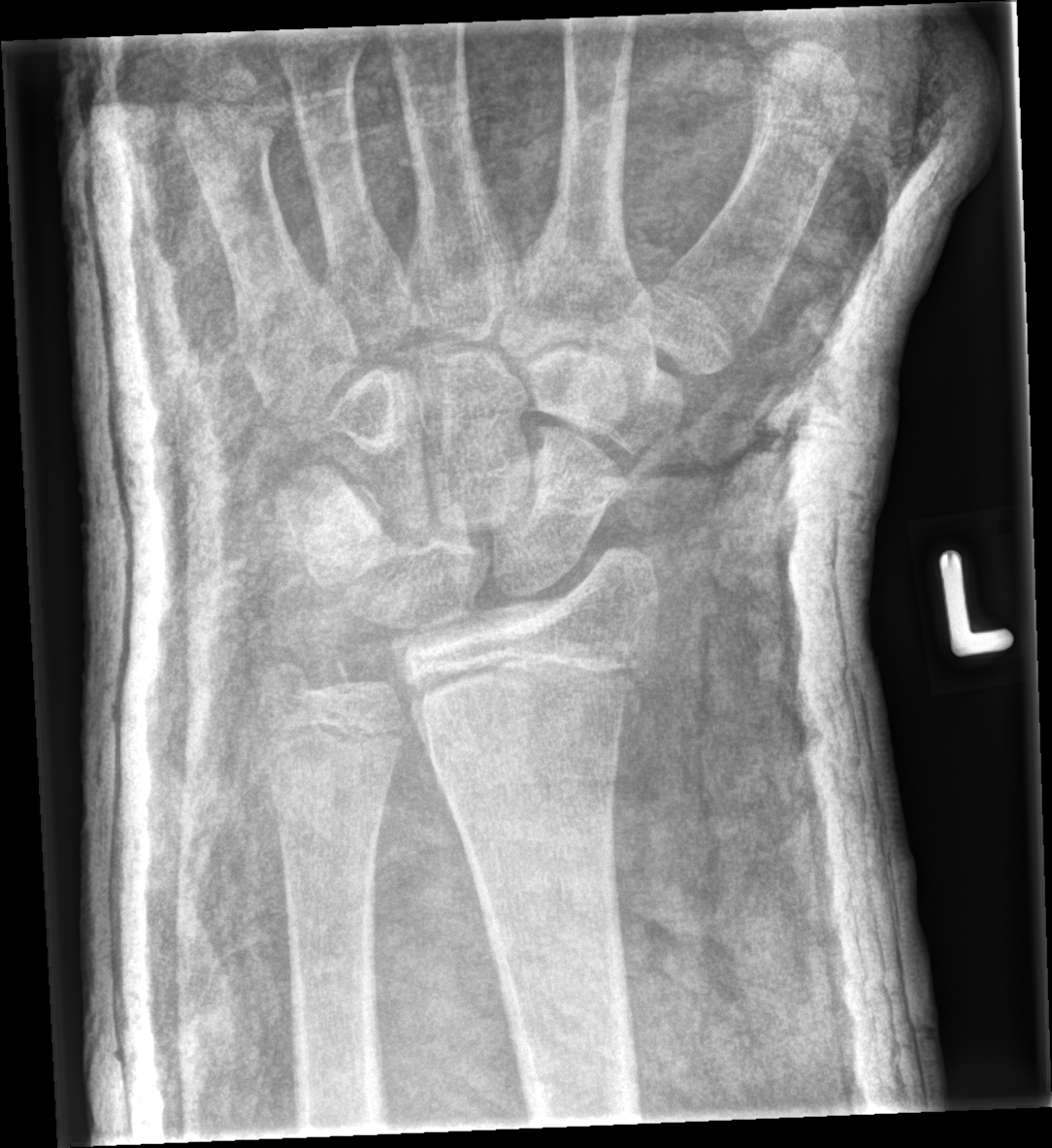

Lt plain radiograph of the wrist; frontal; 14.5y M; cast in situ; detector: Siemens; 156.1 mm image width
Fracture classified AO/OTA 23r-E/2.1; 23u-E/7.
Fracture: (left=403, top=638, right=653, bottom=744) (left=251, top=640, right=356, bottom=722).